PA view · left wrist XR · imaged through cast · 544x866 —
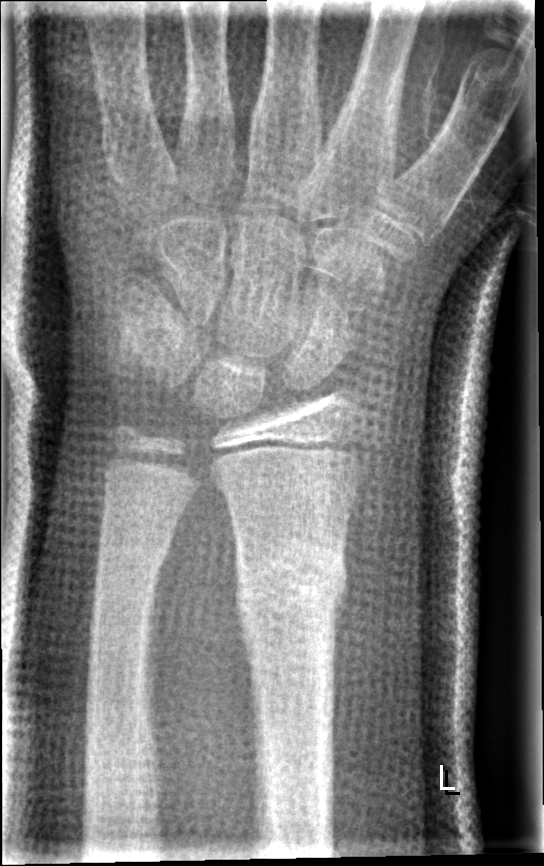

Q: Fracture present?
A: Bone fracture identified at bbox(229, 540, 354, 640) bbox(88, 526, 183, 584)